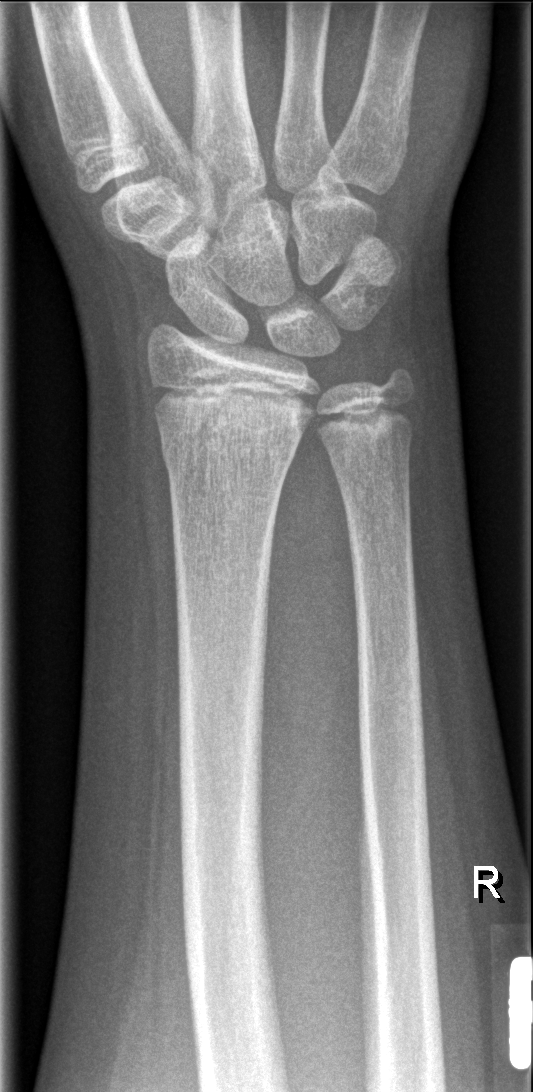

PA projection, right wrist plain film, age 11.3 y, female:
Bone fracture — [157, 411, 308, 480]. AO code 23r-M/2.1.